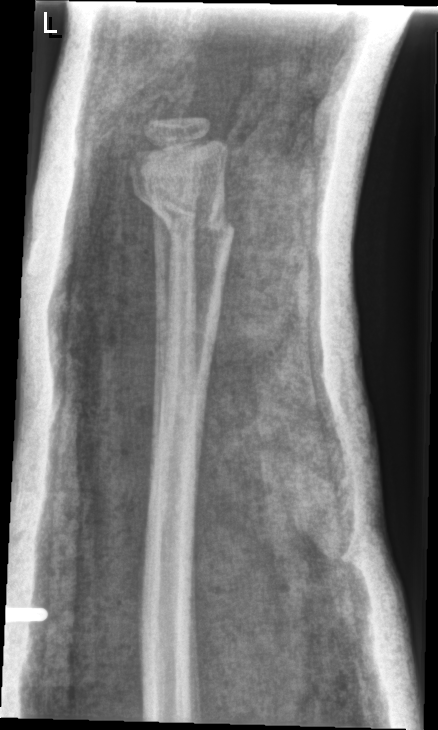 Lateral projection, L wrist X-ray, cast present
  fracture: (135, 185, 239, 249)
  ao: 23r-M/3.1